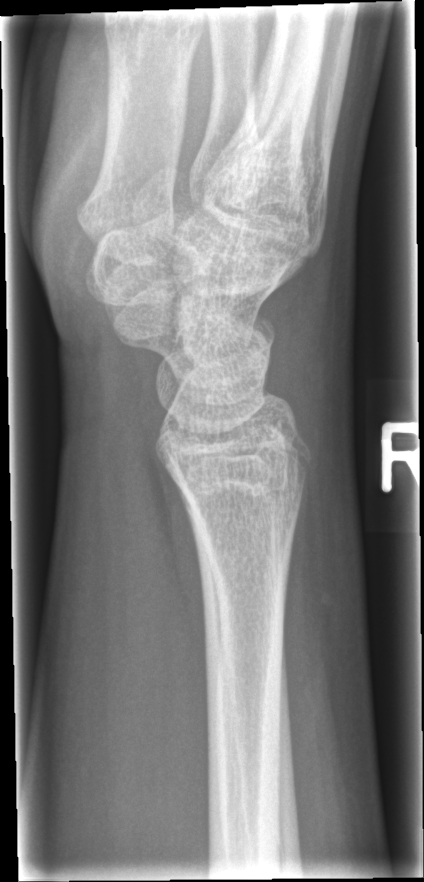

R plain radiograph of the wrist; lateral view; image size 424x882.
FINDINGS — No fracture annotation.